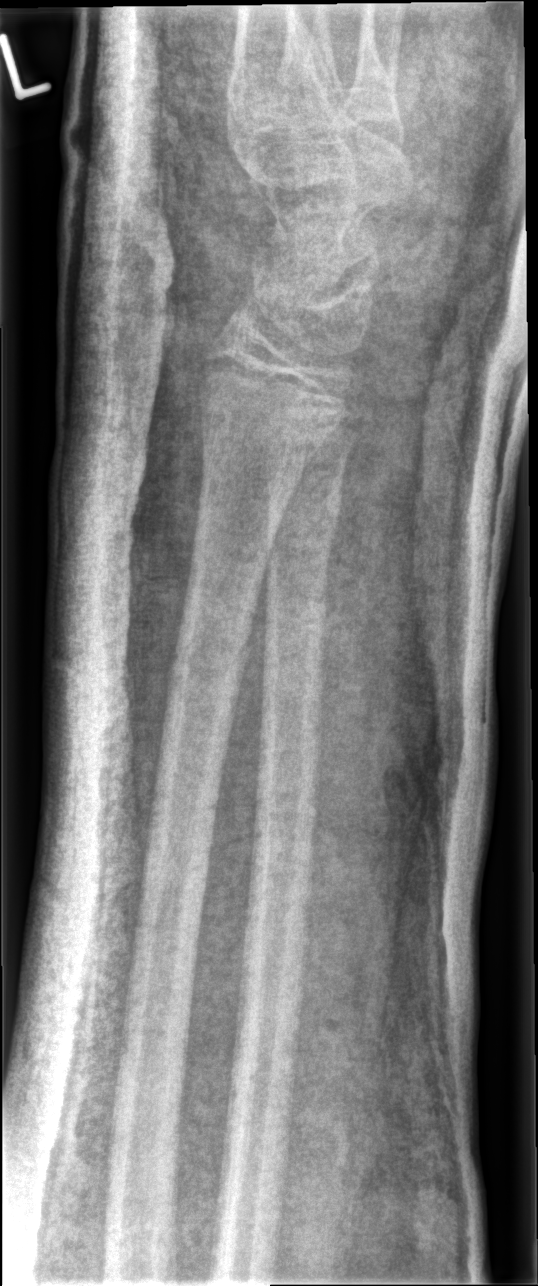 Left wrist pediatric wrist radiograph | lateral:
FINDINGS: (boxes as x1,y1,x2,y2 (top-left / bottom-right, pixel units)) Bone fracture: <159,622>-<259,731> <260,464>-<351,558>. AO/OTA classification: 22r-D/2.1; 23u-M/2.1.